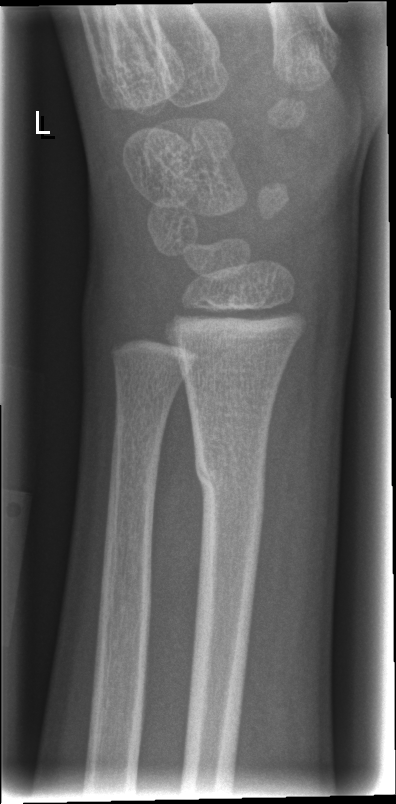 Left wrist X-ray; oblique projection; male, 6.5 yo; index exam.
AO/OTA: 23r-M/2.1
Fx: 1 @ bbox(193, 454, 268, 510)